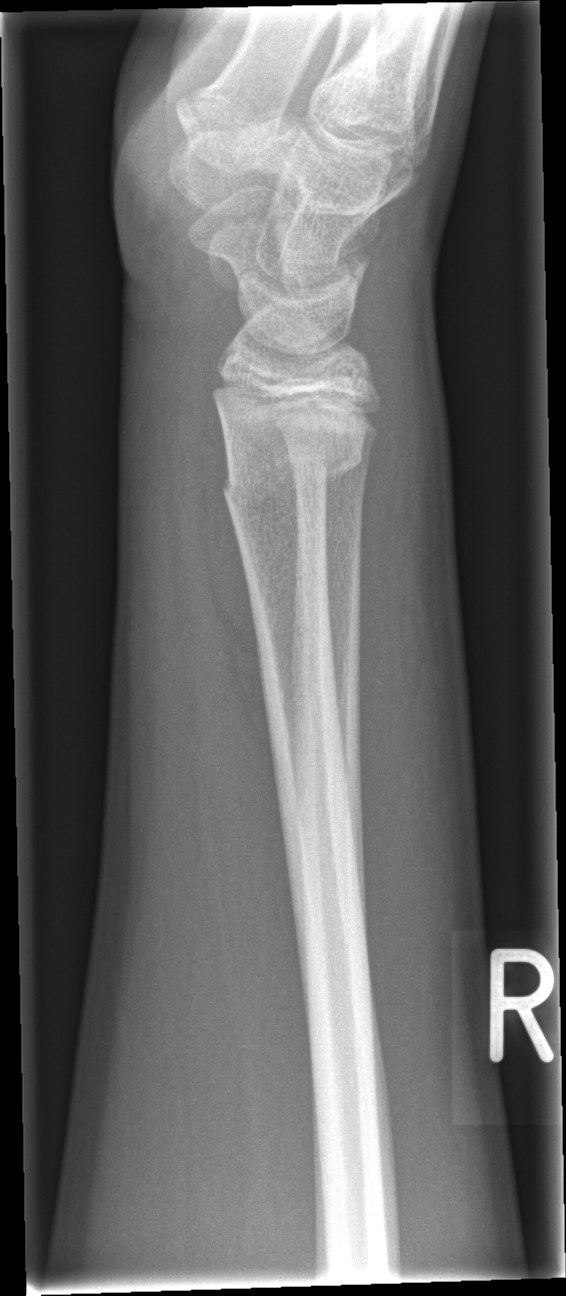

Right wrist XR, lateral, index exam.
{"_coords": "coordinates are [x1, y1, x2, y2] in image pixels", "fracture": "215,410,368,517", "ao": "23r-M/3.1; 23u-E/7"}